PA/AP, left pediatric wrist radiograph, age 9.1 y, girl, follow-up

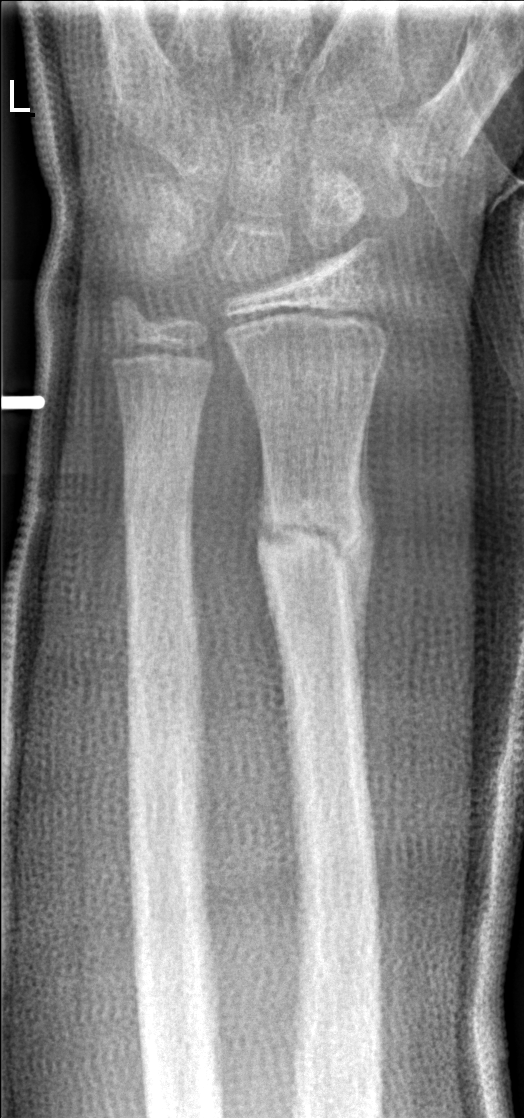
FINDINGS — (boxes as x1,y1,x2,y2 (top-left / bottom-right, pixel units)) Bone fracture: 254,491,379,602. Fracture classified AO/OTA 23r-M/3.1. Periosteal reaction — 344,402,380,702.